AP projection, Rt wrist radiograph, detector: Siemens: 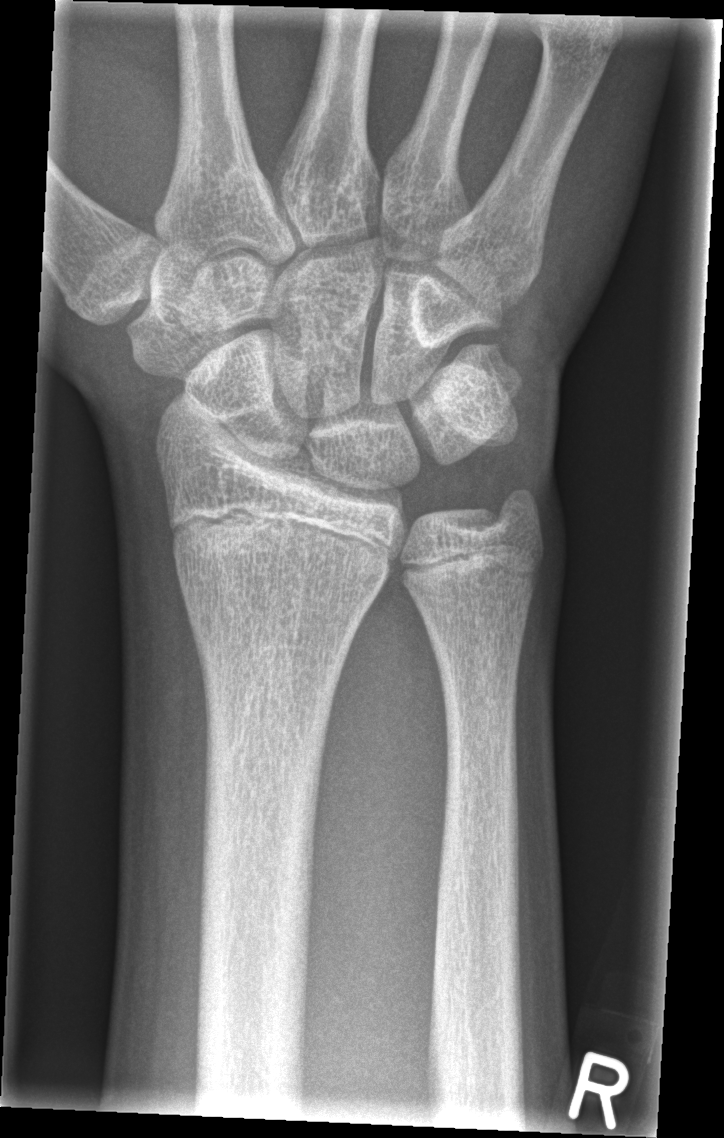
bone fracture: none labeled